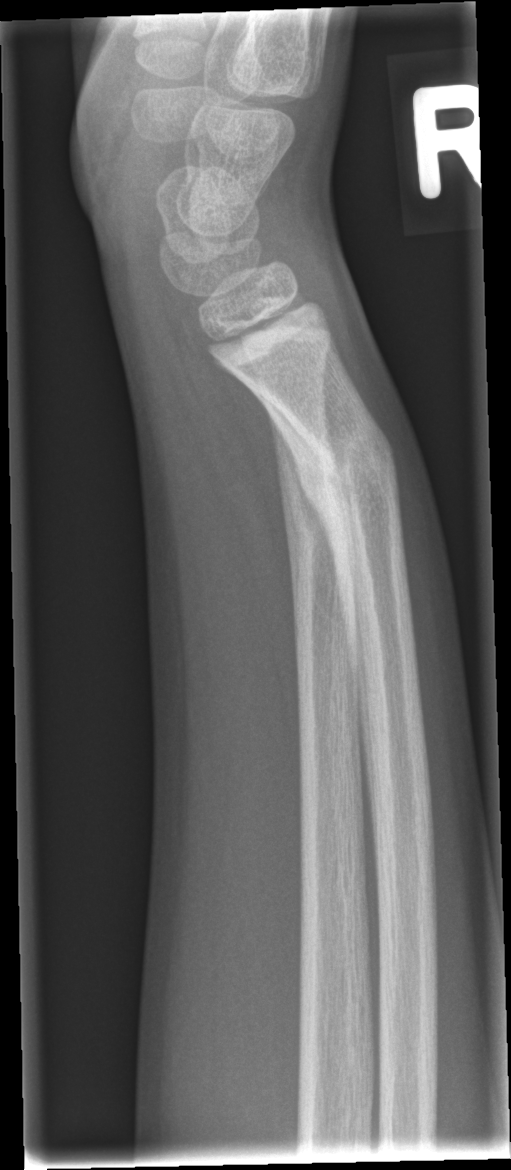 Lateral | right wrist radiograph | age 8.4 y, male | 73.6 mm image width —
(coordinates are [x1, y1, x2, y2] in image pixels)
Periosteal thickening = bbox(277, 457, 300, 612)
Bone fracture = bbox(259, 379, 414, 670)